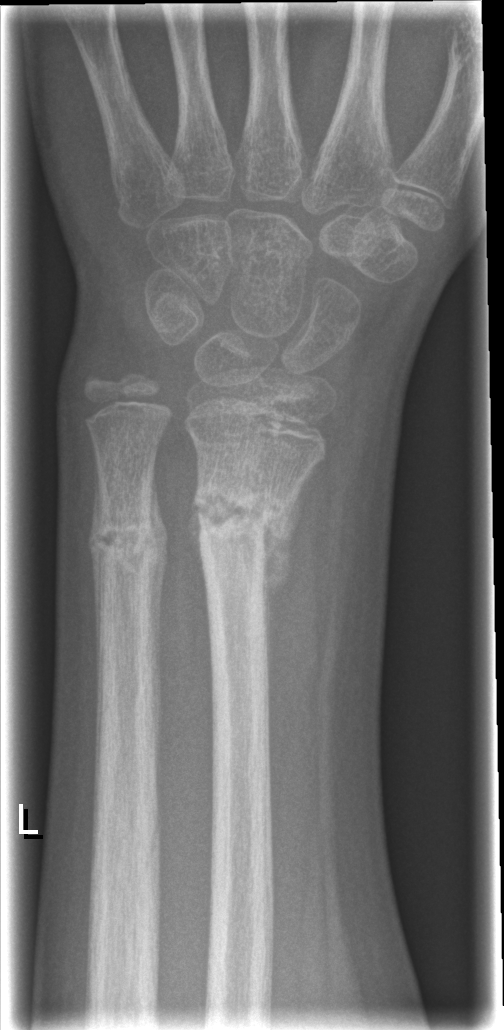

Frontal; left wrist XR
Bone fracture: bbox(189, 478, 294, 553) bbox(88, 509, 163, 569).
Periosteal reaction identified at bbox(264, 467, 315, 689) bbox(147, 462, 169, 755) bbox(87, 450, 105, 731) bbox(186, 501, 208, 603).
Decreased bone density (osteopenia).